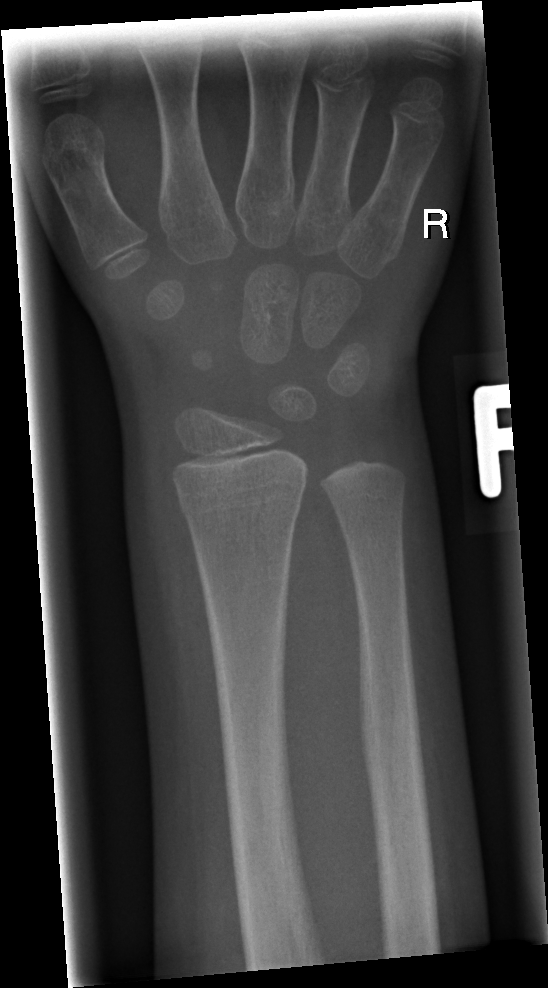

Right wrist X-ray; AP view; girl, 4.8 yo.
FINDINGS: Fracture identified at bbox(174, 473, 305, 534).